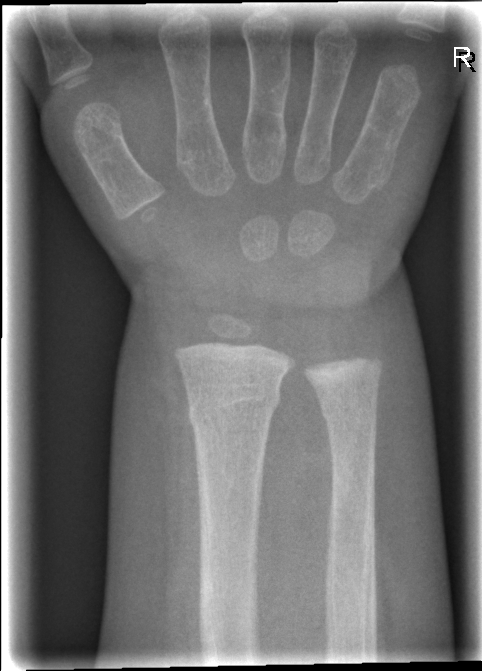

Frontal view; right wrist X-ray; pediatric patient (girl, age 1.6); image width 69.4 mm
Coordinates are [x1, y1, x2, y2] in image pixels.
Fracture identified at <188,385>-<284,433> <315,396>-<380,431>.